Lat projection · Rt wrist radiograph · age 13.9 y, boy:
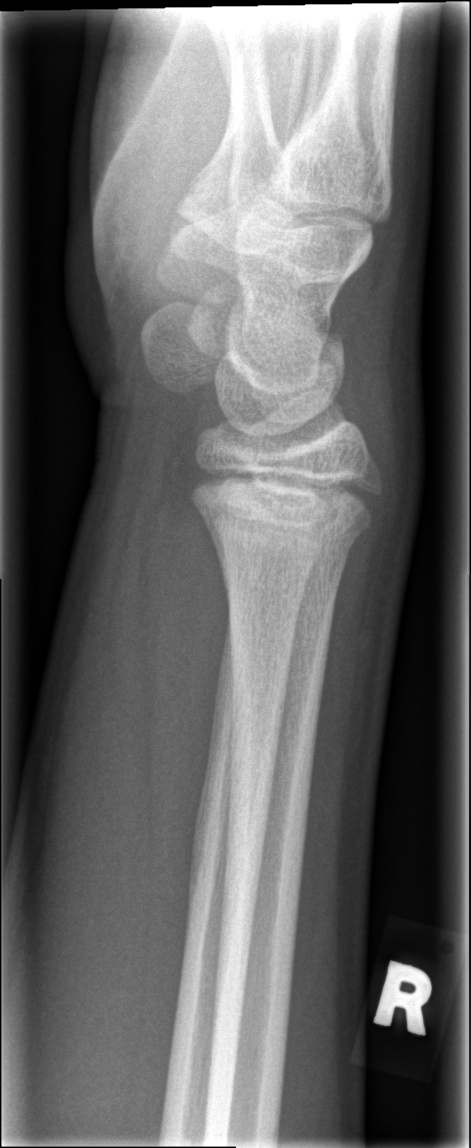
(pixel coordinates, top-left origin, xyxy)
Q: What is the AO/OTA classification?
A: AO code 23r-M/2.1
Q: Locate any fractures.
A: Bone fracture — [196, 505, 377, 564]